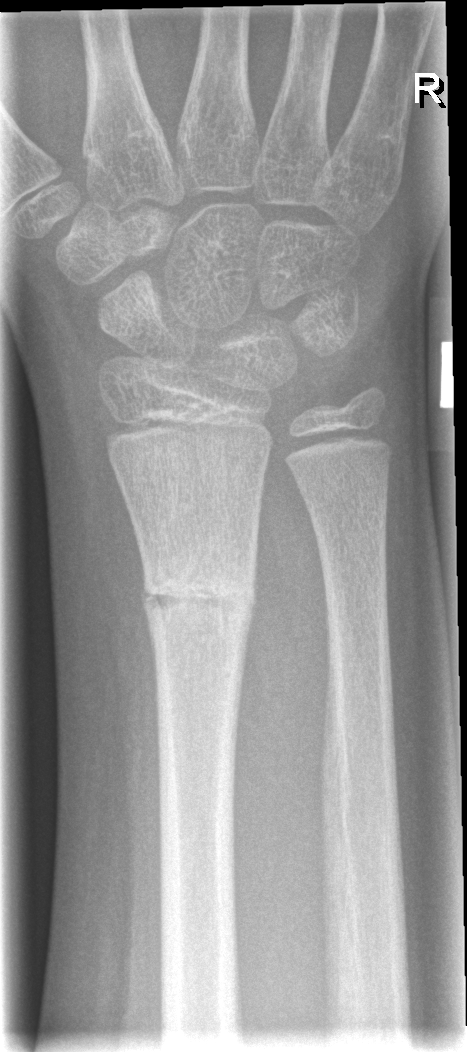
PA/AP · right wrist pediatric wrist radiograph · age 10.7 y, boy:
Pixel coordinates, top-left origin, xyxy.
AO/OTA classification: 23r-M/2.1.
Fracture identified at 137,548,258,642.